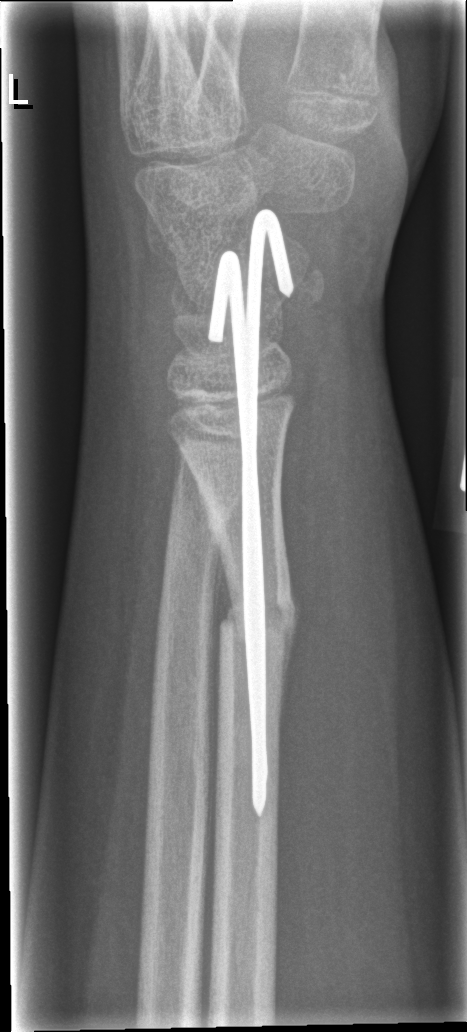
Lateral; Lt pediatric wrist radiograph; 10.5y M:
(boxes as x1,y1,x2,y2 (top-left / bottom-right, pixel units))
metal = [203, 208, 294, 820]
bone fracture = 2 @ [213, 581, 300, 657] [157, 486, 233, 556]